Right wrist XR · PA view. 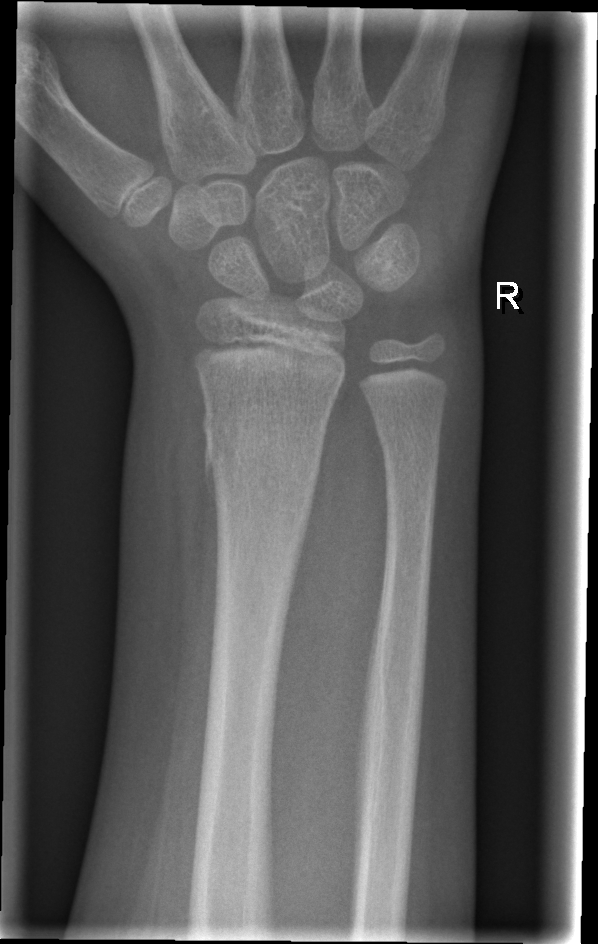

Findings: (bounding boxes in image-pixel xyxy) Fx: <199,409>-<326,507>.